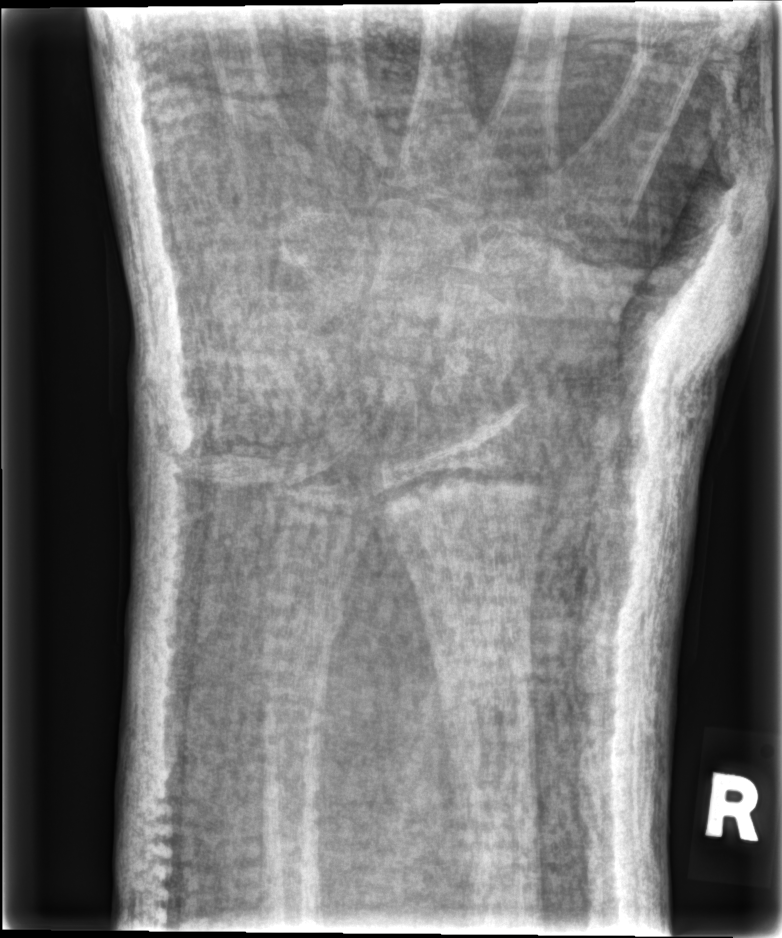

PA view · right wrist pediatric wrist radiograph · pediatric patient (male, age 13) · cast present · 782x938
AO code 23u-M/2.1. Bone fracture: <252,562>-<354,659>.